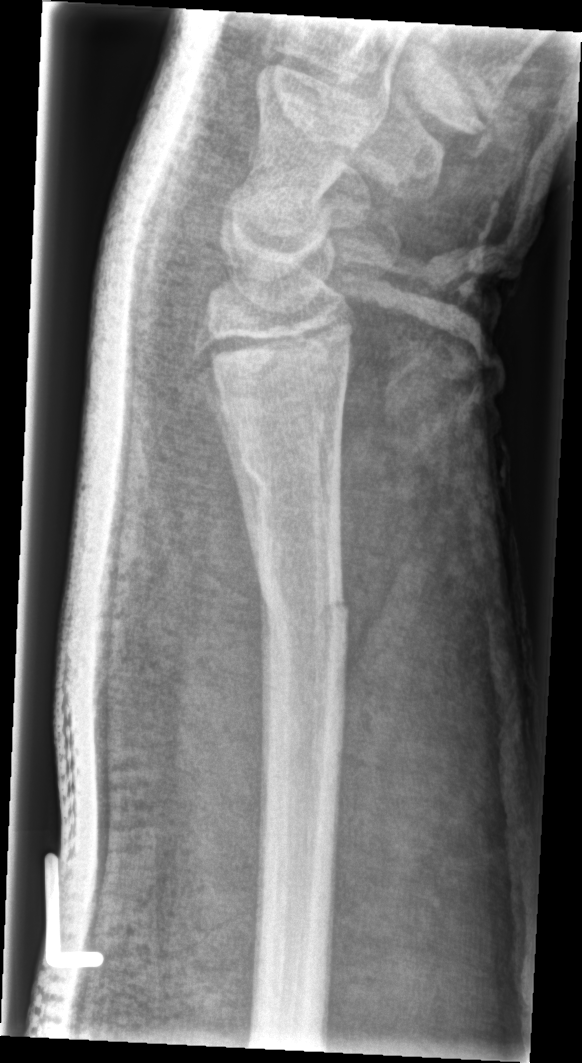 L wrist XR | lat | cast present
Fracture identified at 239,437,326,495
  259,592,353,634. Fracture classified AO/OTA 23-M/2.1.